AP projection | left wrist XR | initial study.

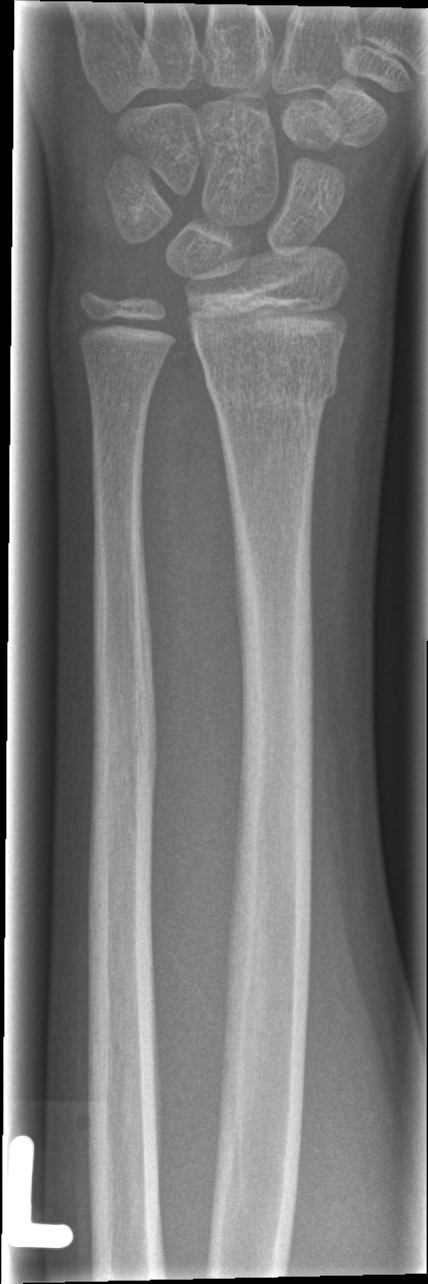
Bone fracture — 199,350,341,412.
AO/OTA classification: 23r-M/3.1.